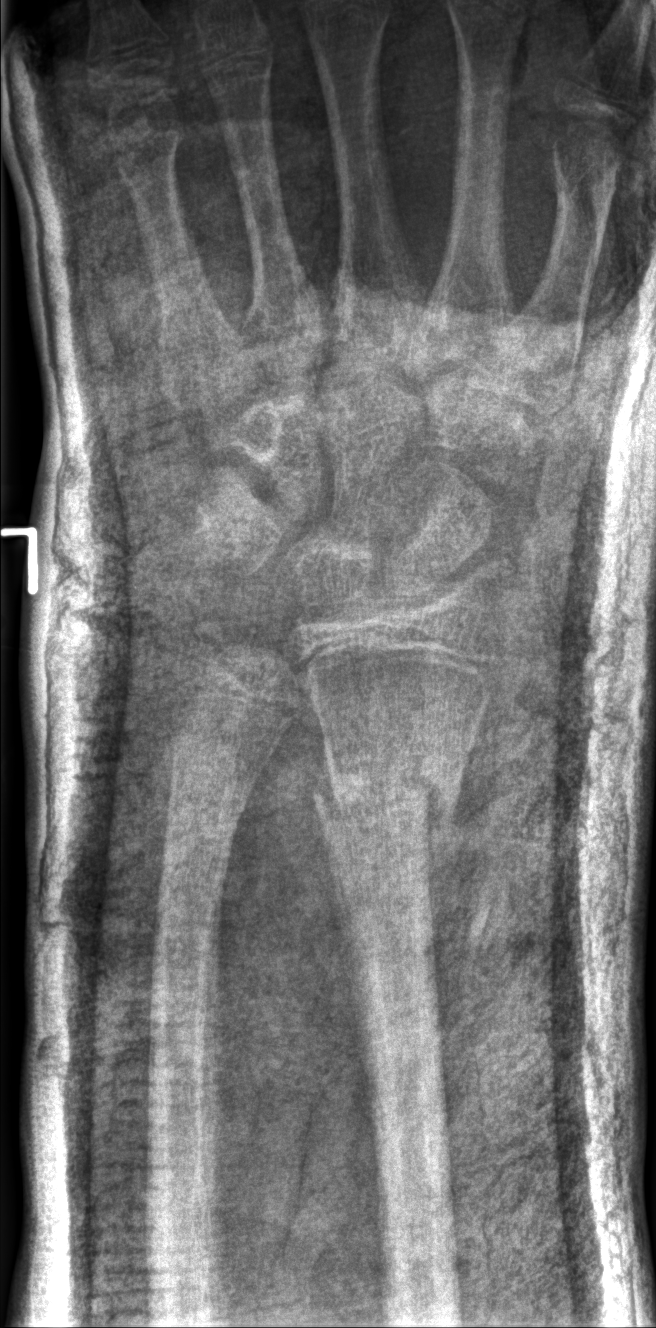 Left wrist X-ray · AP view · boy, 14.2 yo · in cast · detector: Siemens · 94.5 mm image width —
Fracture identified at bbox(307, 759, 473, 848).